Lateral, L wrist X-ray, male, 10 yo, 543x854.

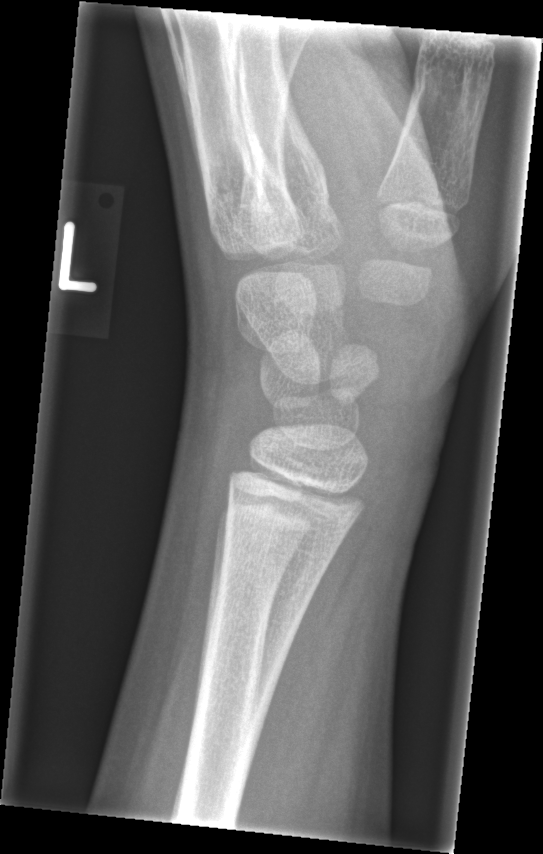
Fx: none labeled